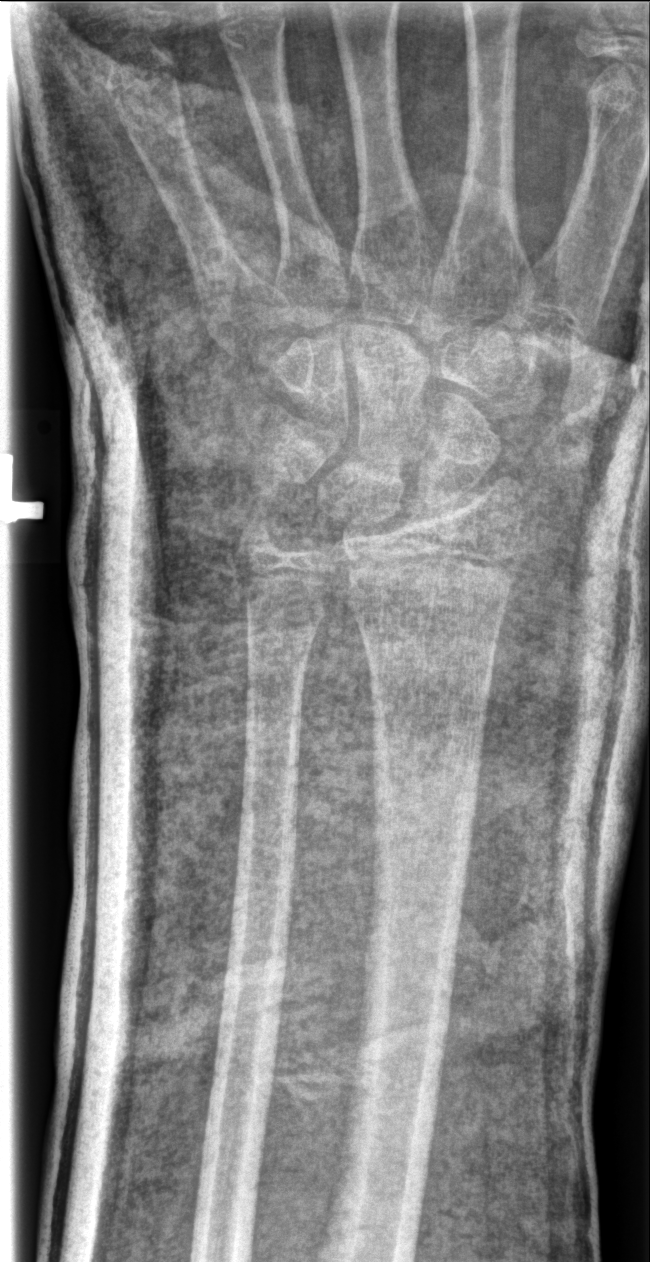

Left wrist XR · posteroanterior view · cast present · Siemens.
{"fracture": "none labeled"}